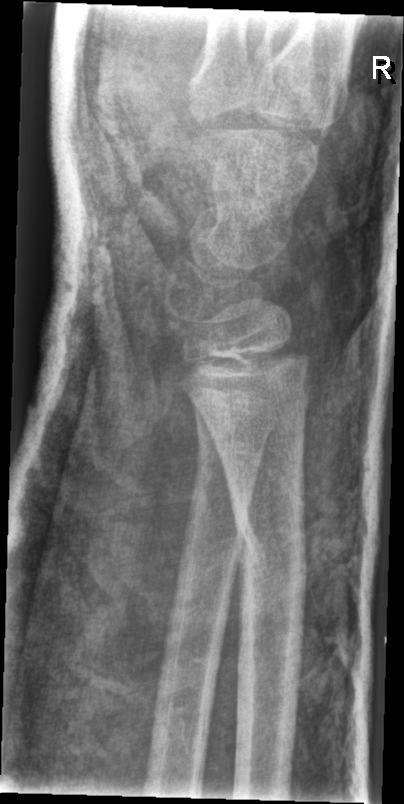
Lateral view | right wrist plain radiograph of the wrist | acquired on Siemens | 404 x 804 px.
Bone fracture: 1 @ [x1=230, y1=494, x2=309, y2=584]